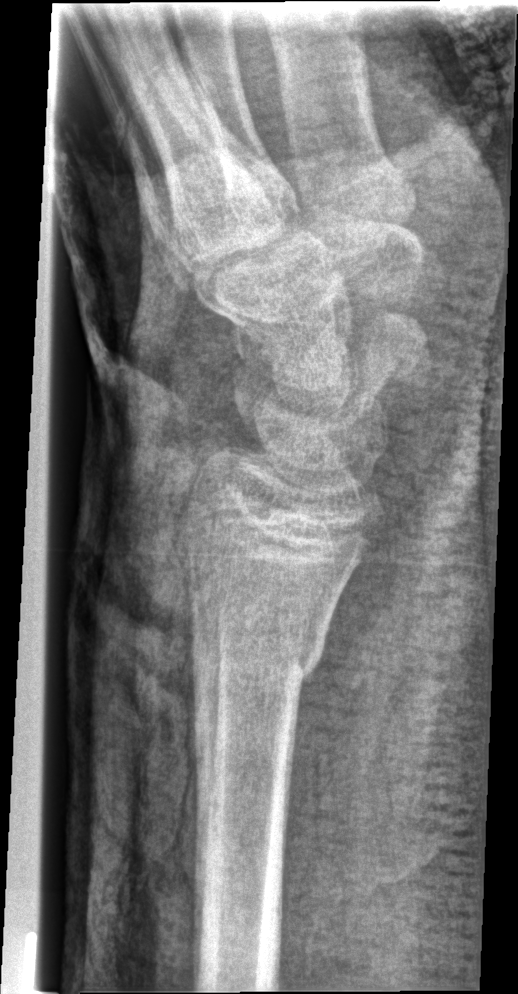

Lat projection; L plain radiograph of the wrist; subsequent exam; in cast; Siemens
Q: AO code?
A: AO/OTA classification: 23r-M/2.1
Q: Locate any fractures.
A: Fx — bbox(186, 611, 333, 702)